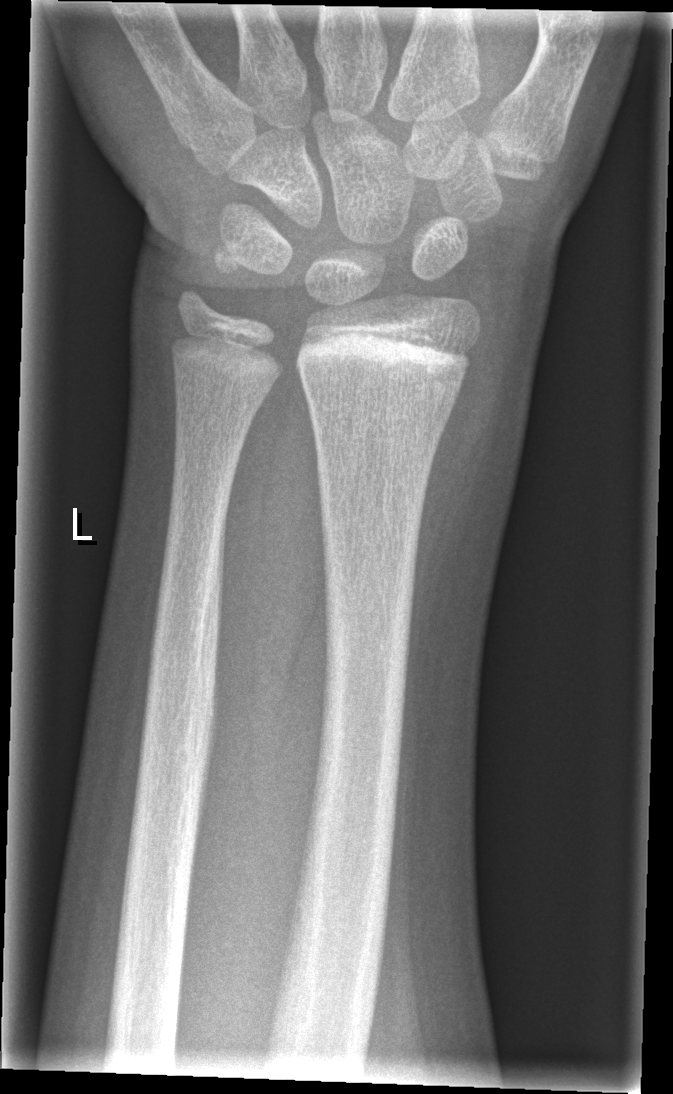
L pediatric wrist radiograph; PA view; pediatric patient (boy, age 10.2) —
(boxes as x1,y1,x2,y2 (top-left / bottom-right, pixel units))
Fx: 1 @ <292,322>-<478,410>